Lat projection | left wrist pediatric wrist radiograph | index exam — 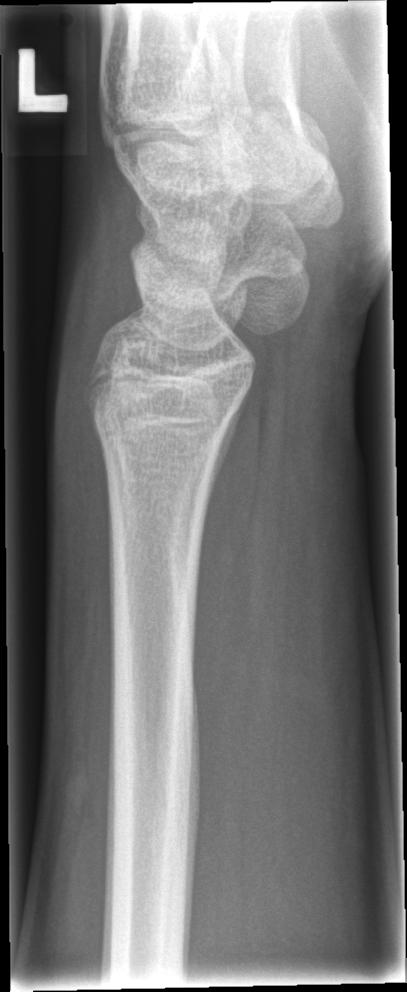
bone fracture = none labeled